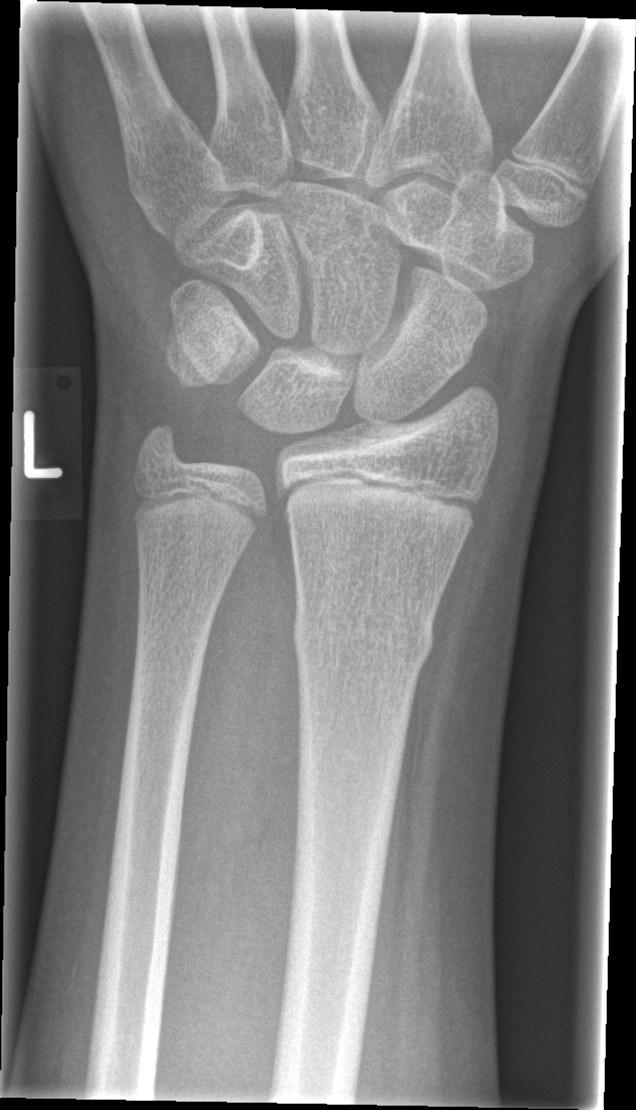

PA/AP view, left wrist XR, pediatric patient (male, age 13.3) —
{"ao": "23r-M/2.1; 23u-E/7", "fracture": "2 @ [290, 589, 436, 672], [125, 409, 196, 480]"}